Left plain radiograph of the wrist; frontal projection; index exam; 107.1 mm image width; 744 by 1422 pixels:

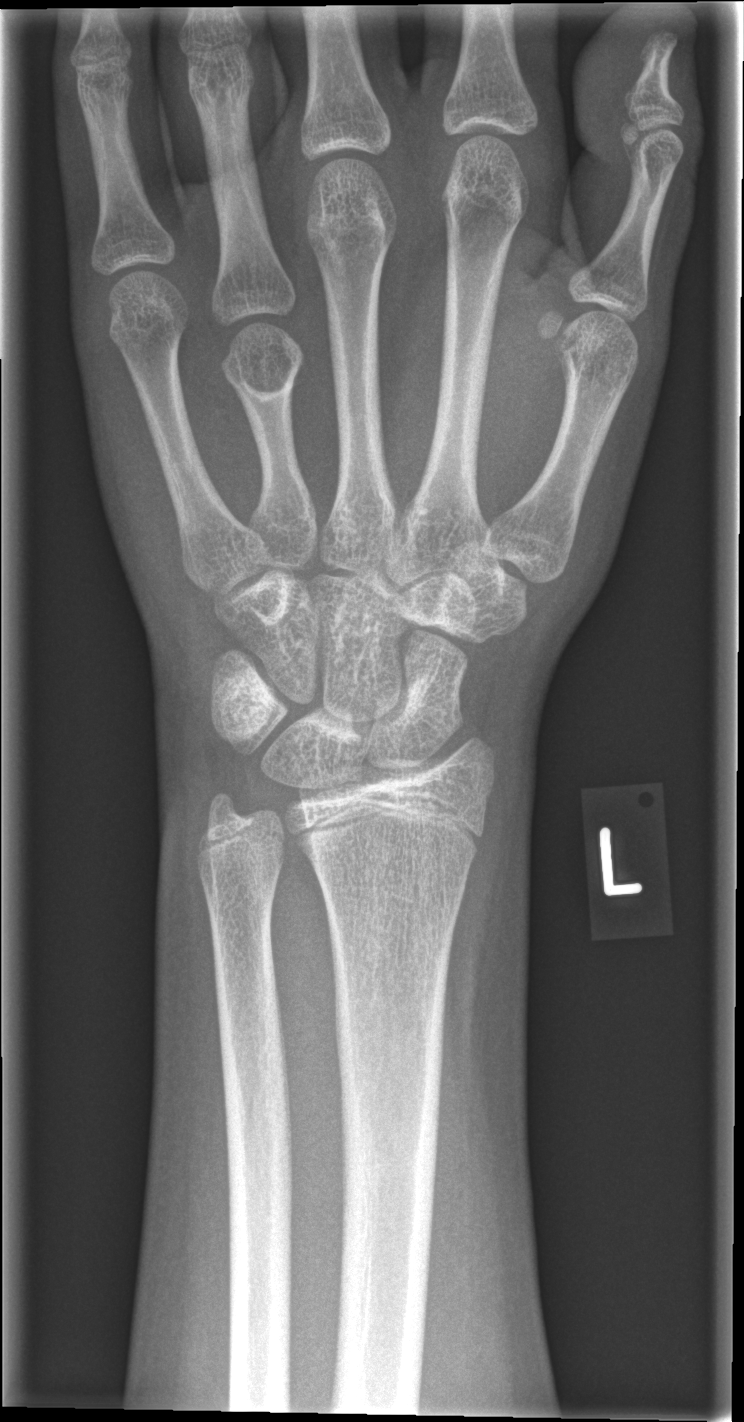

Q: Bone variants present?
A: One bone variant at <163,244>-<360,611>
Q: Fracture present?
A: No fracture annotation